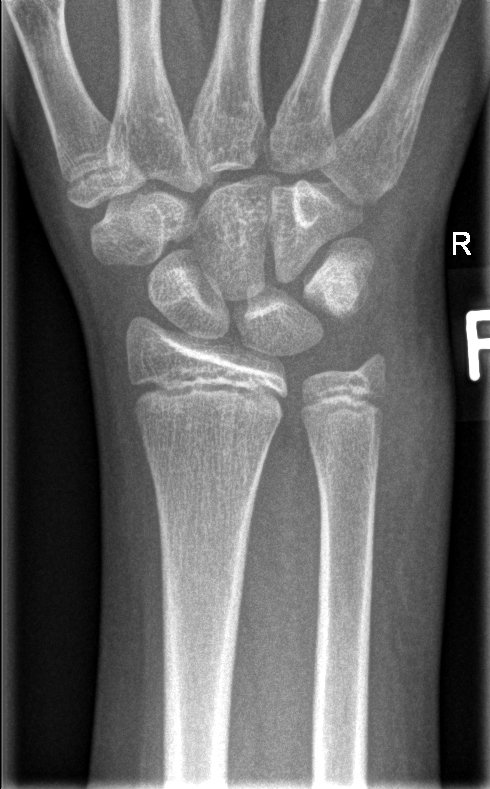 PA/AP projection · R pediatric wrist radiograph · 11.4y F · presentation radiograph:
Fx: none labeled